Rt wrist plain film · frontal · acquired on Siemens.
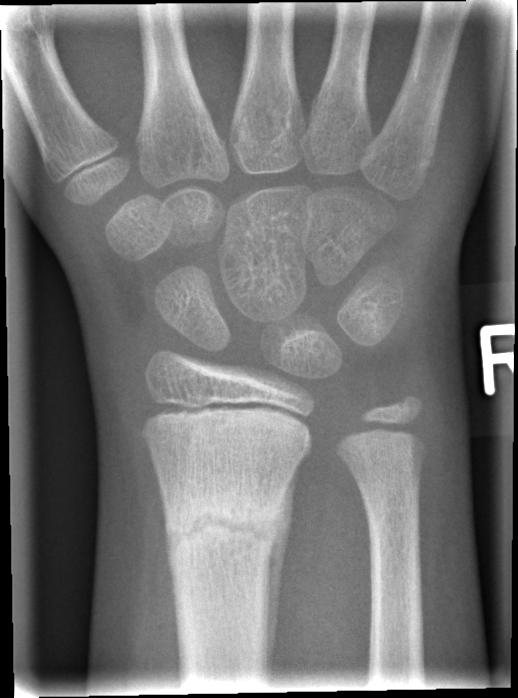
- Pixel coordinates, top-left origin, xyxy.
- Periosteal new bone: <260,461>-<300,681>.
- Fracture classified AO/OTA 23r-M/2.1.
- Fx — <159,483>-<289,569>.
- Reduced bone mineral density.